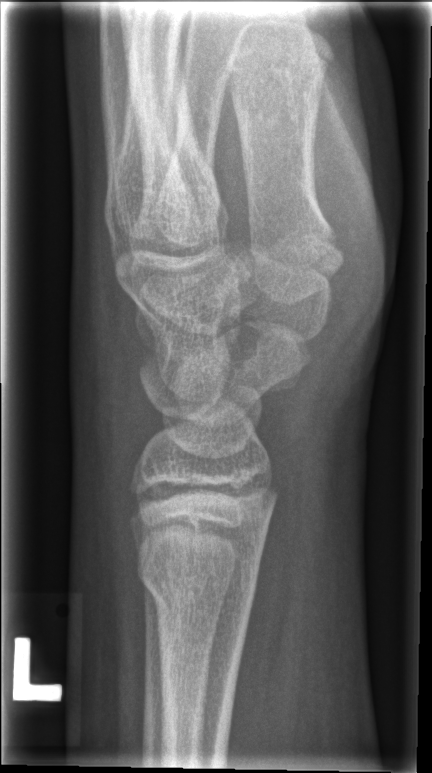 Lat view; Lt pediatric wrist radiograph; image 62.2 mm wide —
Fracture classified AO/OTA 23r-M/2.1.
Bone fracture — [135, 547, 260, 626].